Lat view, left wrist plain radiograph of the wrist, pediatric patient (male, age 2.4), initial study: 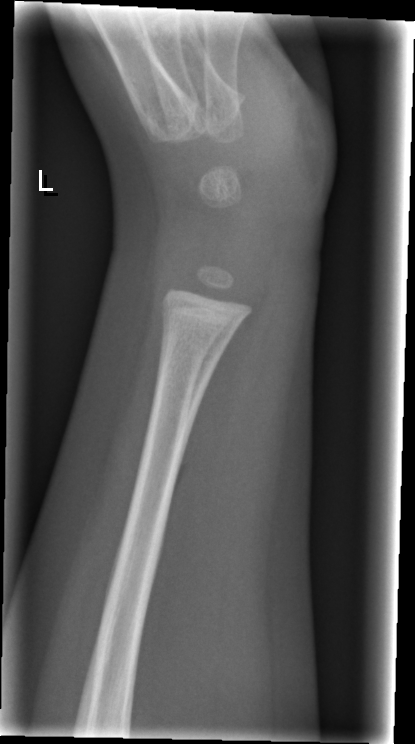 * Fx: none.